AP view; left pediatric wrist radiograph; boy, 12.4 yo: 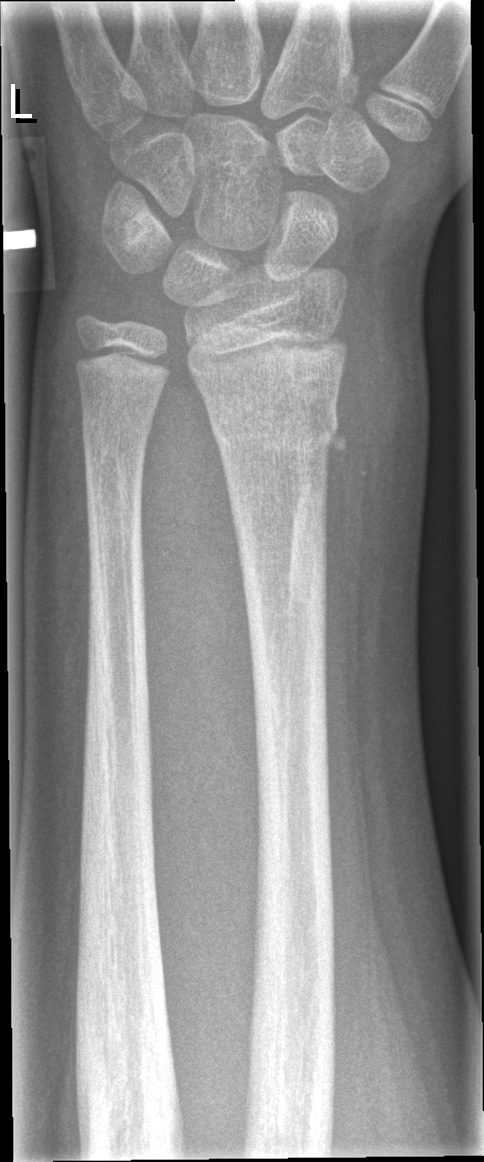
Findings: (coordinates are [x1, y1, x2, y2] in image pixels) Two fractures at 203 397 349 467; 78 400 157 460. Fracture classified AO/OTA 23r-M/3.1; 23u-M/2.1.